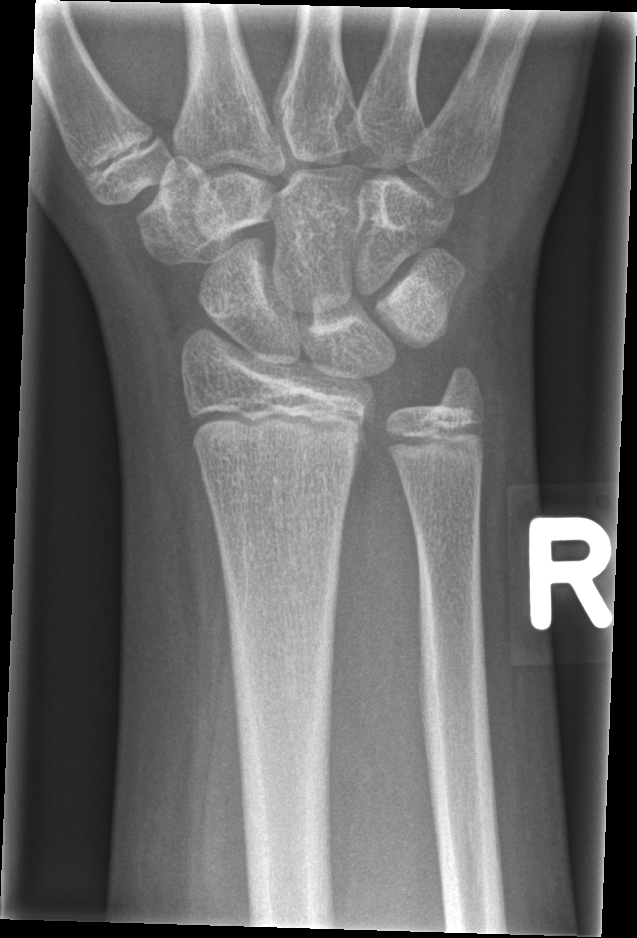 Posteroanterior, right pediatric wrist radiograph, girl, 10.9 yo, index exam:
FINDINGS: No Fx annotated.